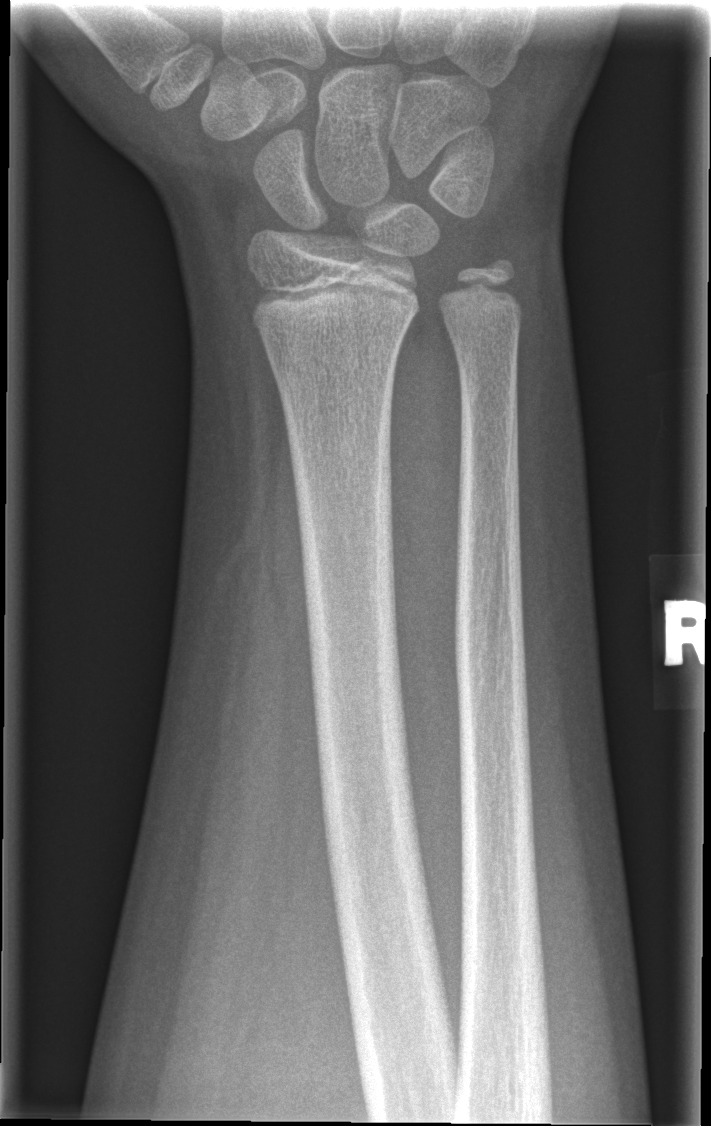
AP projection · right wrist radiograph · pediatric patient (male, age 10.8) · diagnosis uncertain:
{"fracture": "none labeled"}